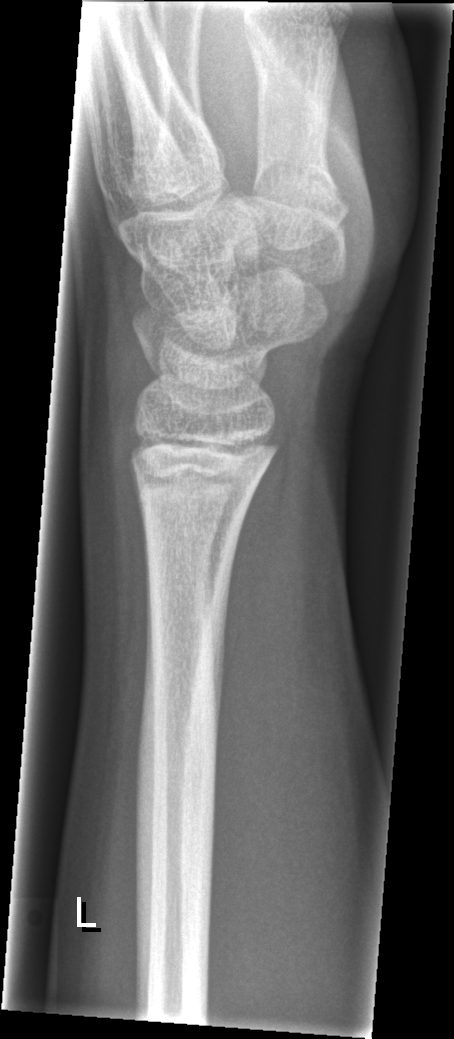 L wrist XR, lateral, initial study —
No Fx annotated.